Lat view · L wrist X-ray · pediatric patient (girl, age 16.8) · 509 by 812 pixels 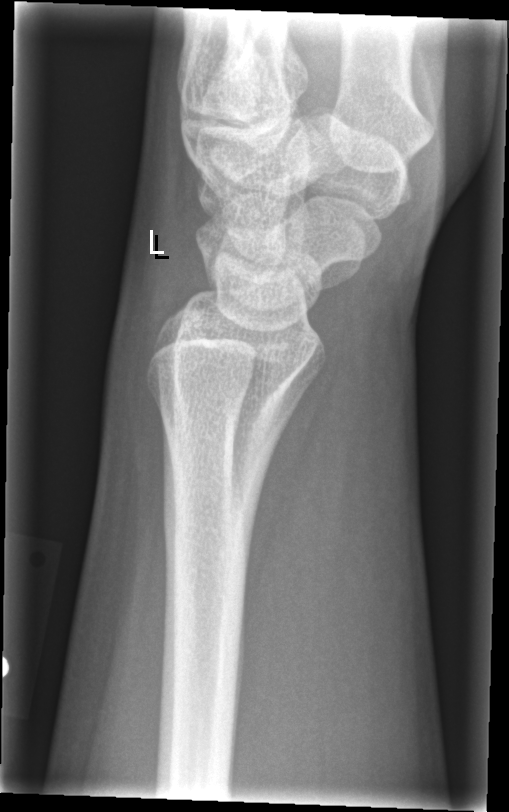
- No fracture annotation.